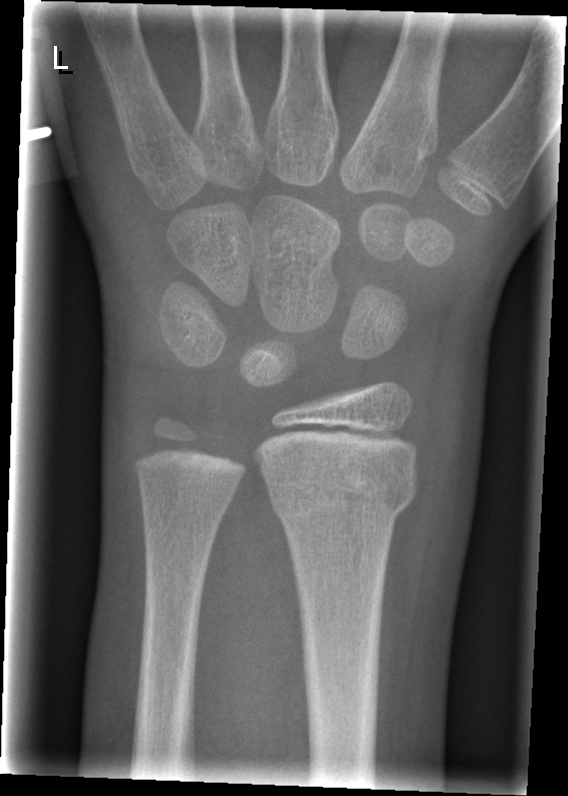
AP | L wrist radiograph | age 8.7 y, male | index exam | 568 x 796 px.
(boxes as x1,y1,x2,y2 (top-left / bottom-right, pixel units))
Q: AO code?
A: AO/OTA classification: 23r-M/3.1
Q: Any fracture seen?
A: One fracture at [264, 462, 420, 524]